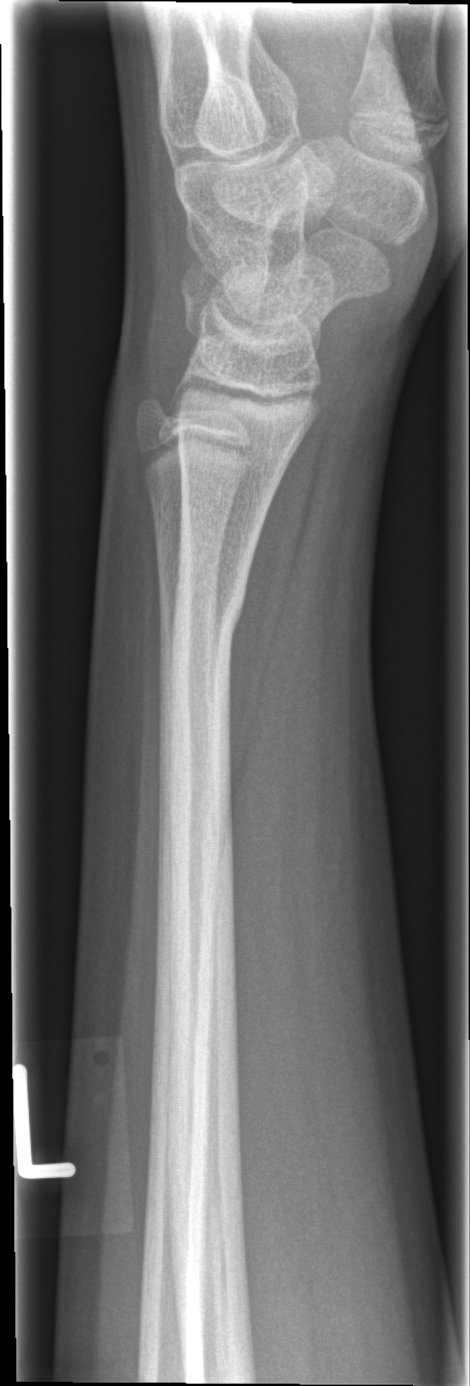
Lat view; left wrist radiograph; age 13.7 y, boy:
Fx = 1 @ 168 574 249 666
AO classification = 23r-M/2.1